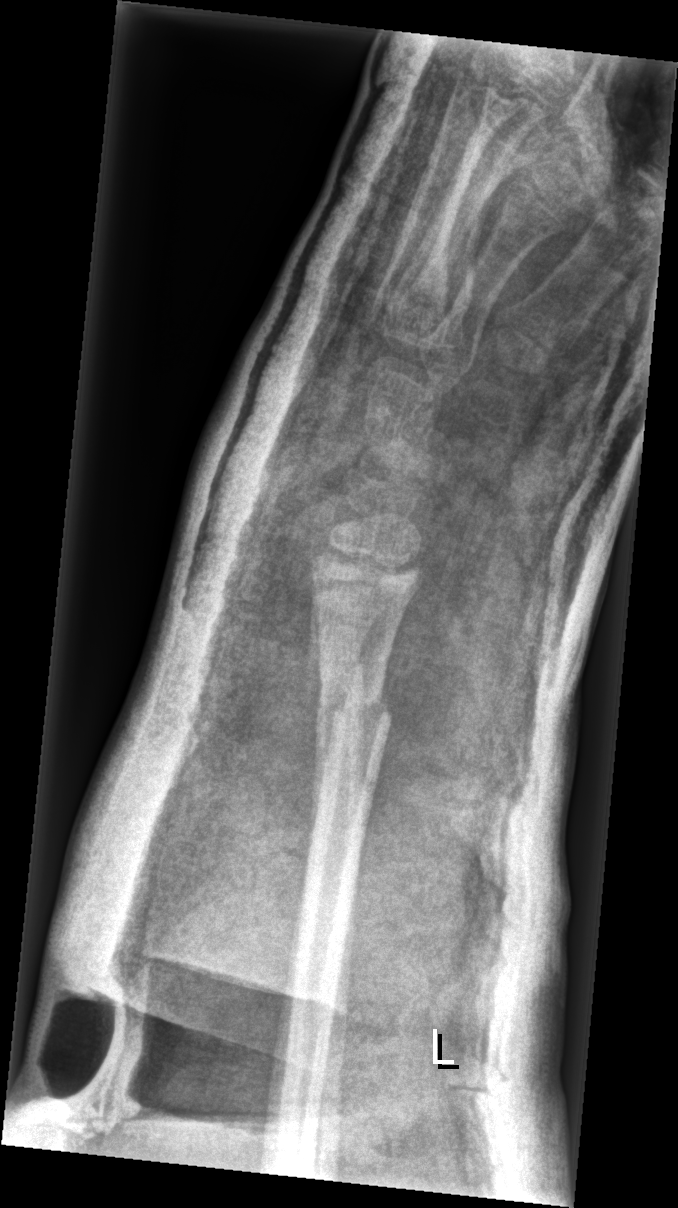
Lateral view · left wrist X-ray · 5.9-year-old female · cast in situ · detector: Siemens.
Findings: (coordinates are [x1, y1, x2, y2] in image pixels) AO code 23-M/3.1. Bone fracture: <316,681>-<395,737>; <305,640>-<369,693>.